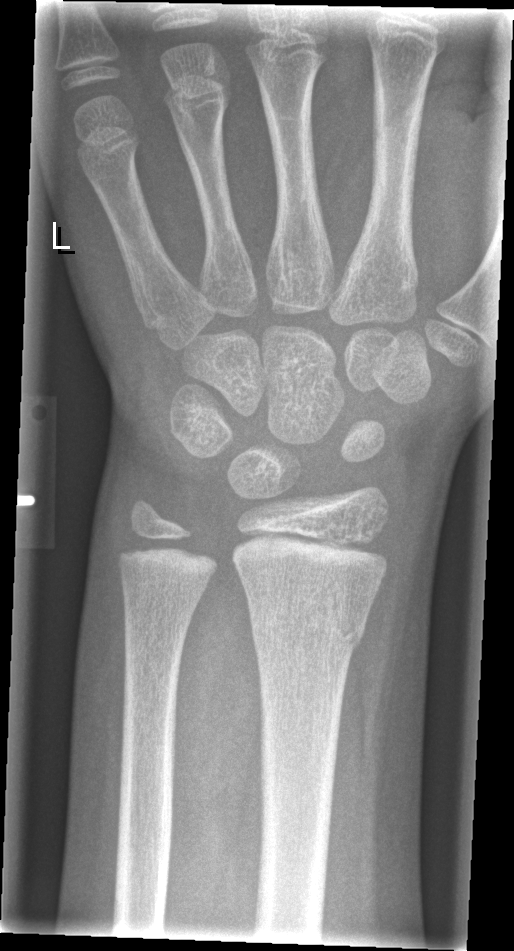

PA/AP | L plain radiograph of the wrist —
(boxes as x1,y1,x2,y2 (top-left / bottom-right, pixel units))
bone fracture = 1 @ 249 592 373 658